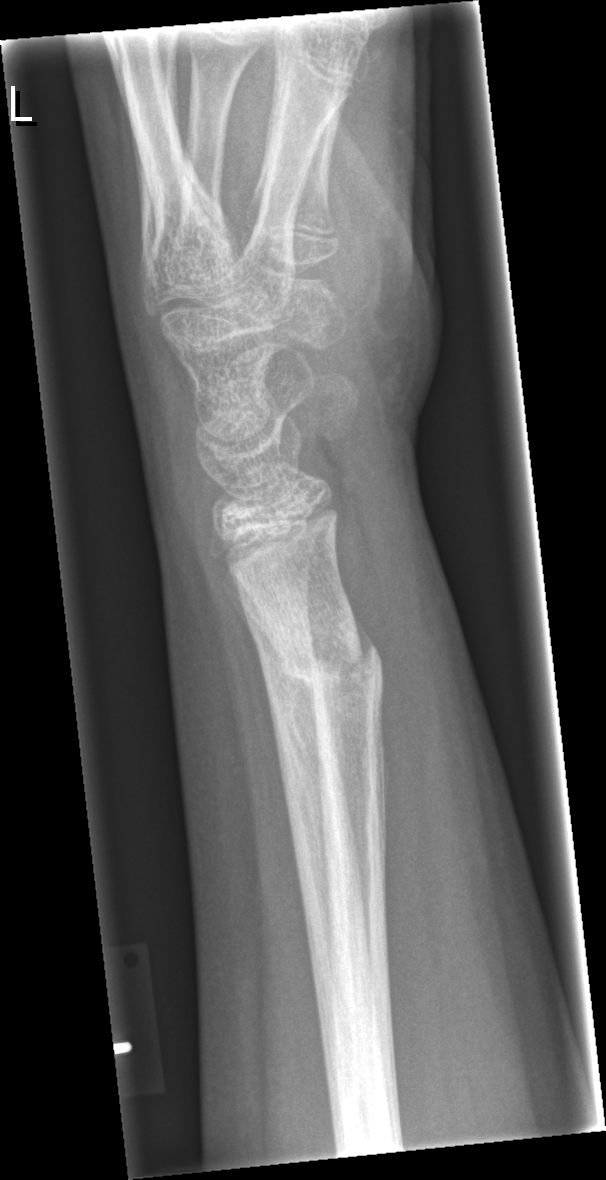
Lat view | left wrist radiograph | age 10.1 y, girl | follow-up | image size 606x1180 —
(coordinates are [x1, y1, x2, y2] in image pixels)
osteopenia: present
Fx: 1 @ (269, 608, 390, 710)